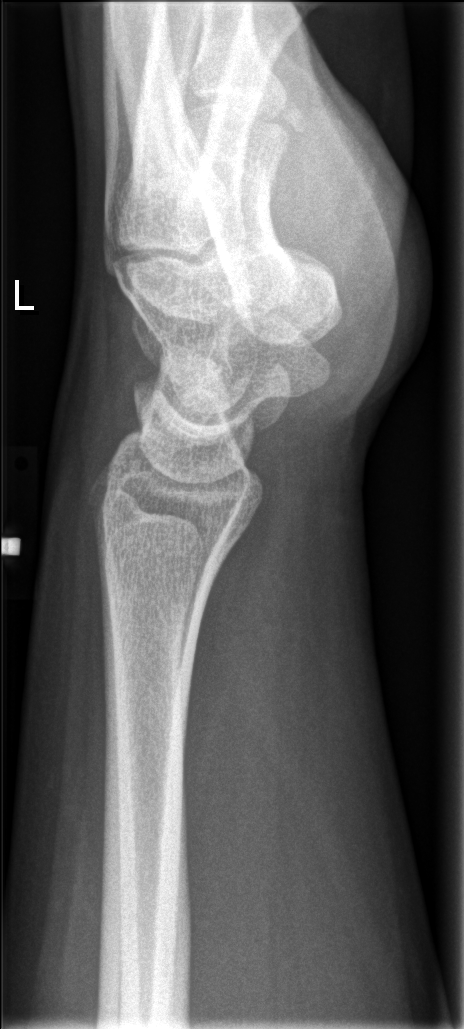

Lateral view; left wrist pediatric wrist radiograph; female, 16.2 yo; 464 by 1029 pixels:
  fracture: none labeled